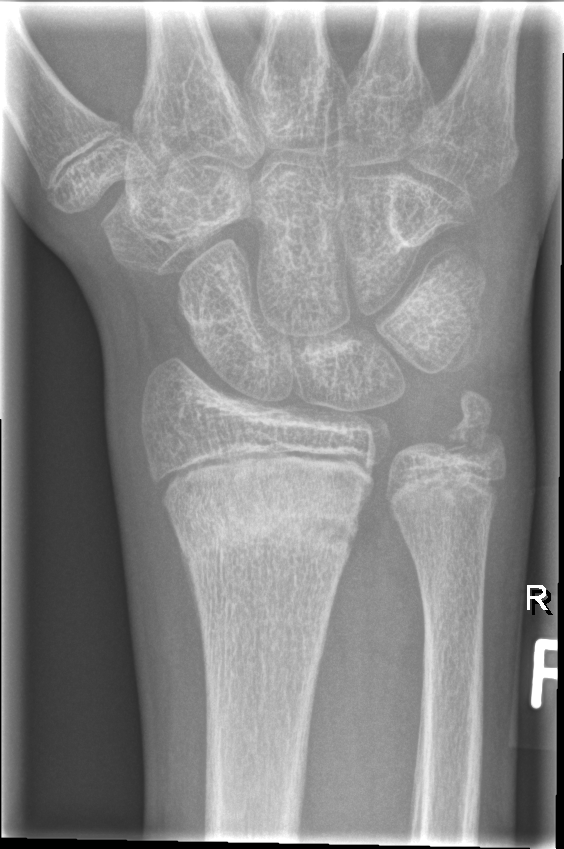 PA/AP projection | Rt wrist radiograph | pediatric patient (boy, age 14.9) | 564 x 849 px
(bounding boxes in image-pixel xyxy)
fracture: 2 @ 171 472 369 574
  444 391 504 467